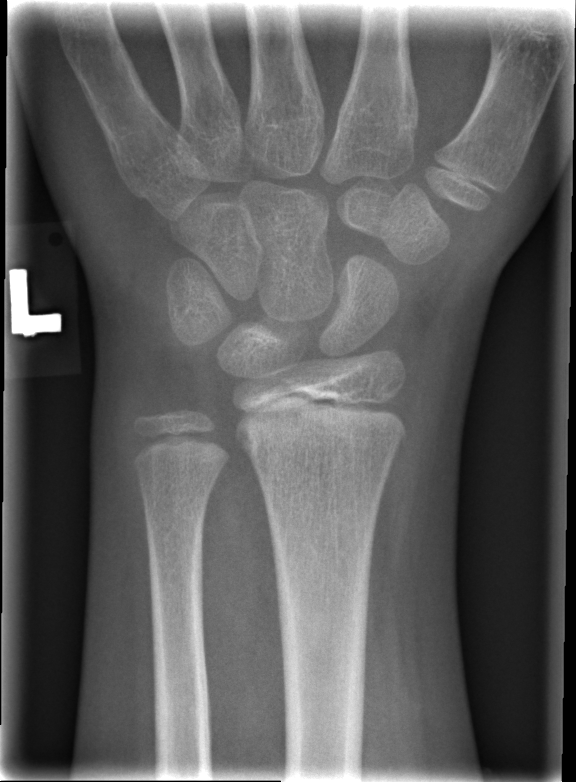

Left wrist plain radiograph of the wrist | posteroanterior
Findings: Fracture present, though not clearly seen in this view. Fracture classified AO/OTA 23r-M/2.1.